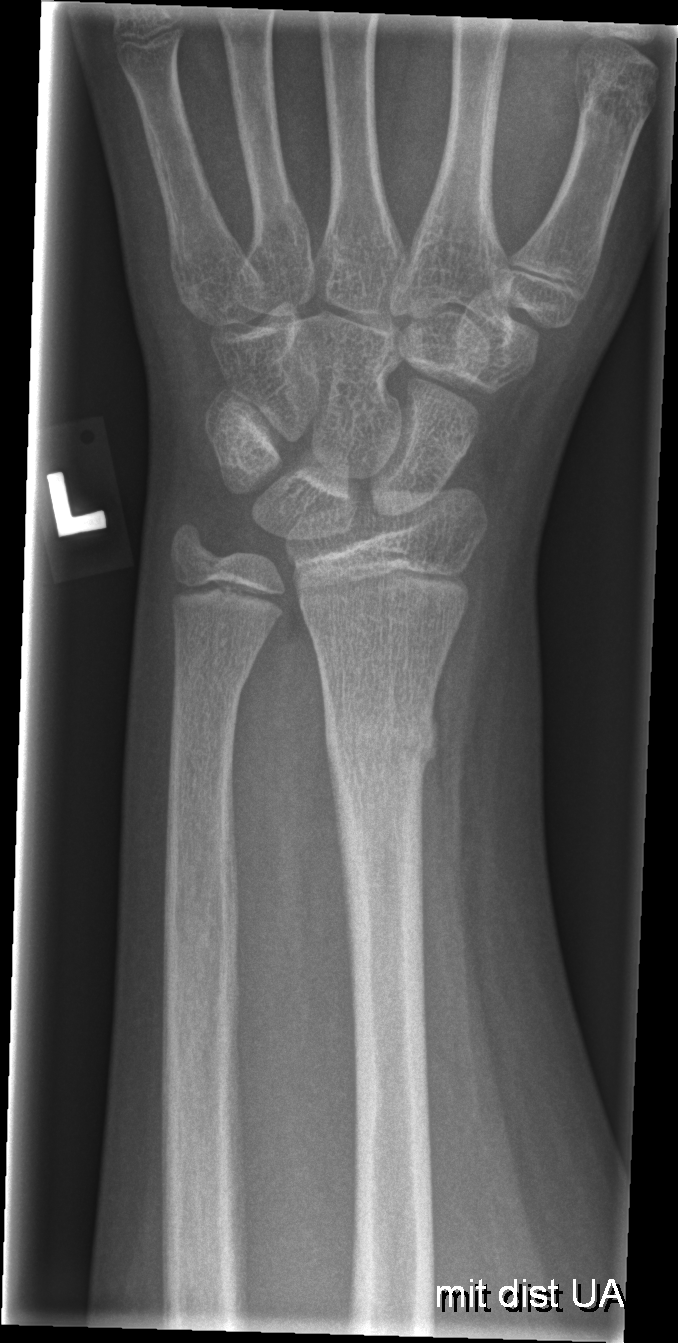 AP; L wrist X-ray; 13.7y M; image 97.6 mm wide; 678x1343 —
Q: AO code?
A: Fracture classified AO/OTA 23-M/2.1
Q: Fracture present?
A: Two fractures at [320, 693, 443, 791], [170, 650, 257, 709]